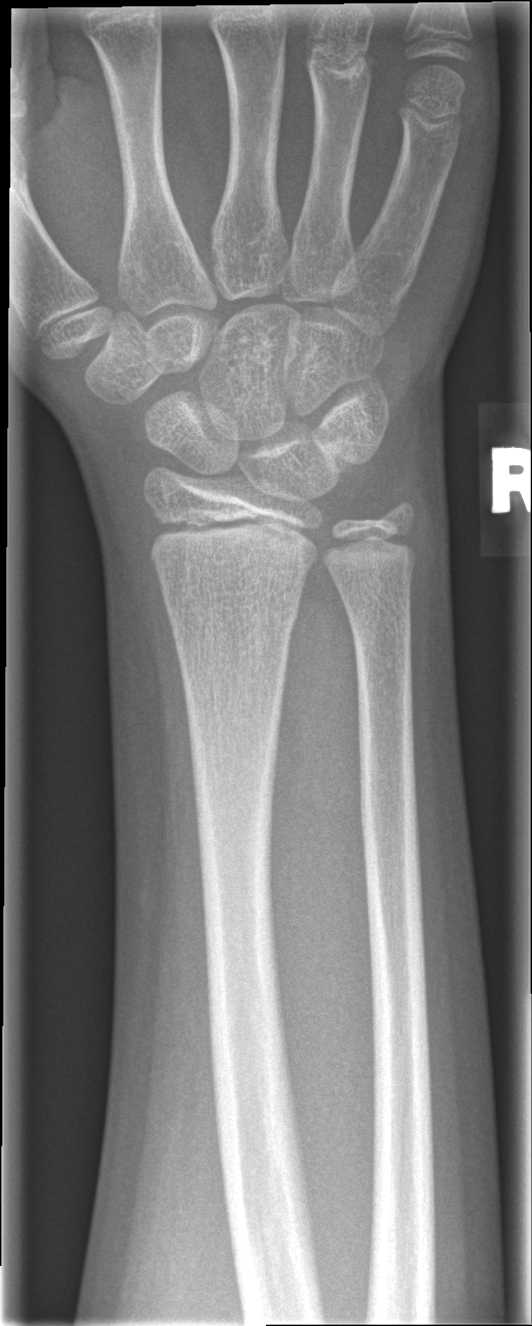
Right wrist X-ray, PA/AP projection —
Q: AO code?
A: Fracture classified AO/OTA 23r-M/2.1
Q: Any fracture seen?
A: Fracture identified at 165,585,305,639